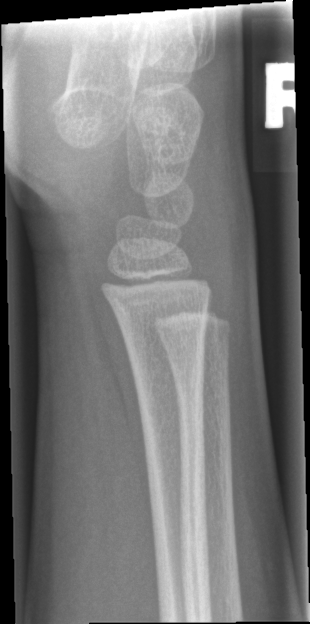
Rt plain radiograph of the wrist · lateral view · presentation radiograph · 310 by 624 pixels:
FINDINGS: No fracture labeled.